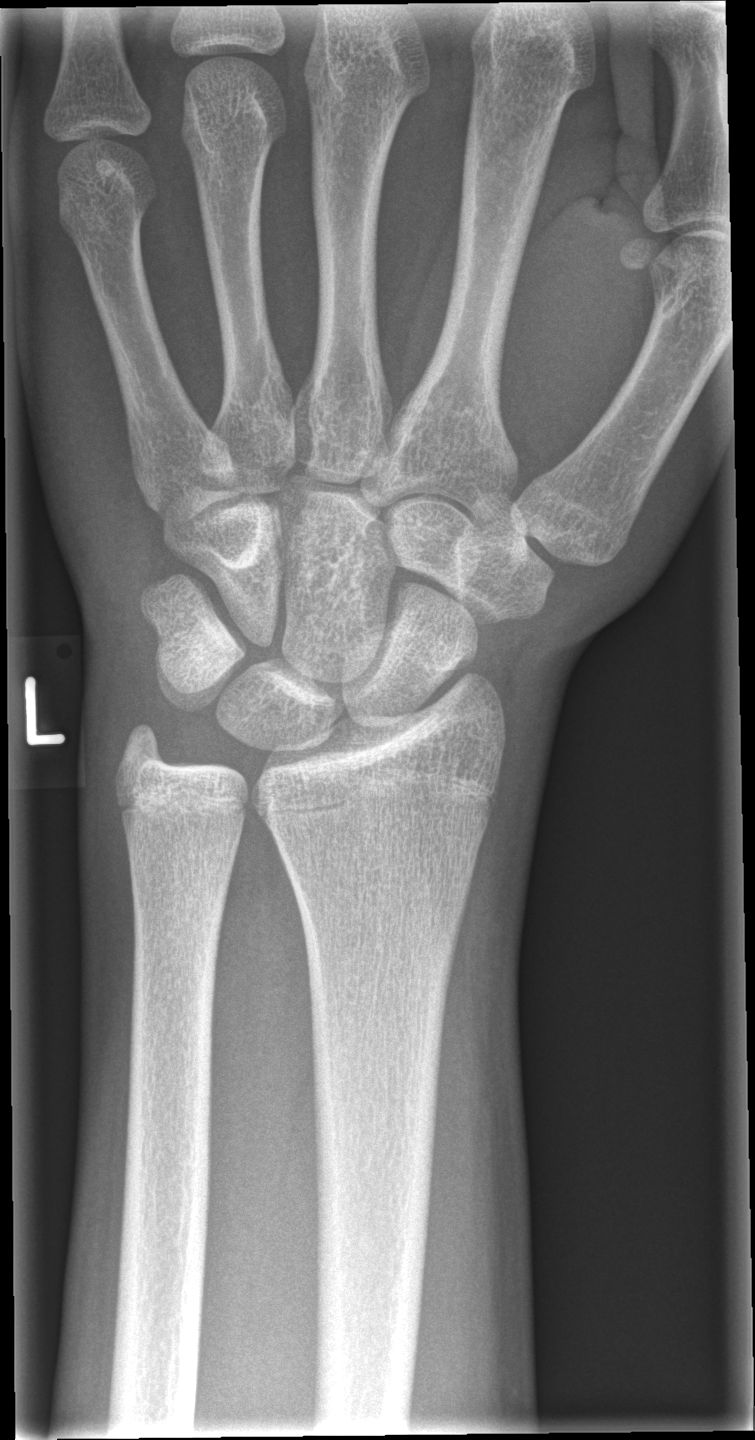 PA/AP; L wrist radiograph:
FINDINGS: No fracture labeled.